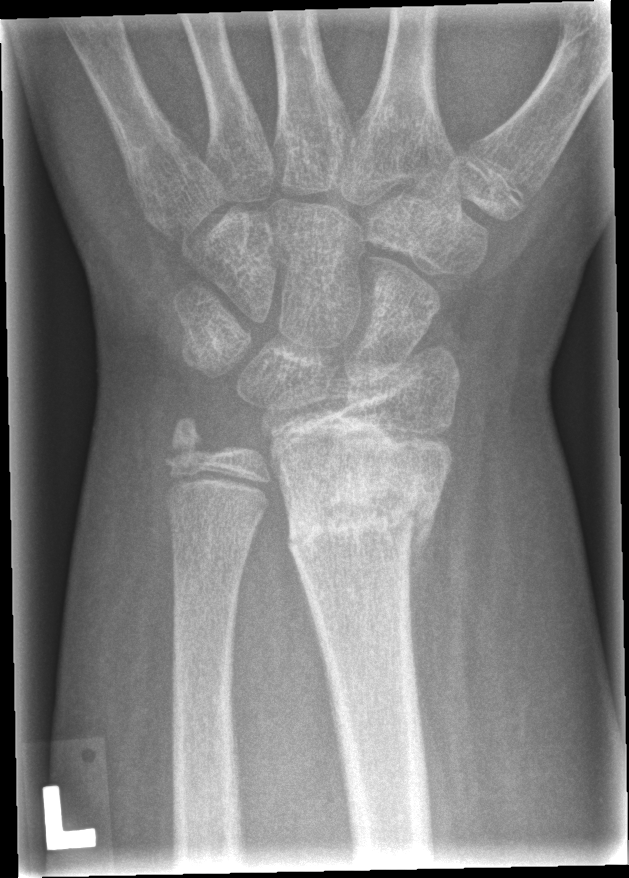

Left wrist pediatric wrist radiograph; frontal; age 11.2 y, male —
(pixel coordinates, top-left origin, xyxy)
Bone fracture: bbox(267, 465, 467, 610), bbox(161, 412, 213, 474)
AO/OTA: 23r-M/3.1; 23u-E/7
Osteopenia: present